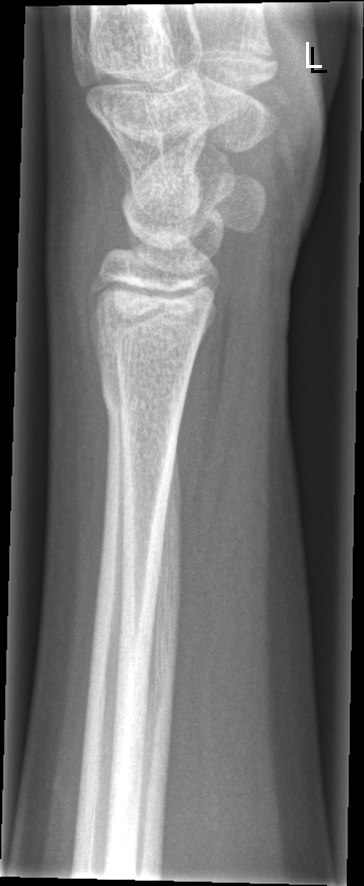 Left wrist plain film, lateral, girl, 12.5 yo, presentation radiograph, Siemens.
FINDINGS — Bone fracture — 99,372,191,443. AO code 23r-M/2.1.